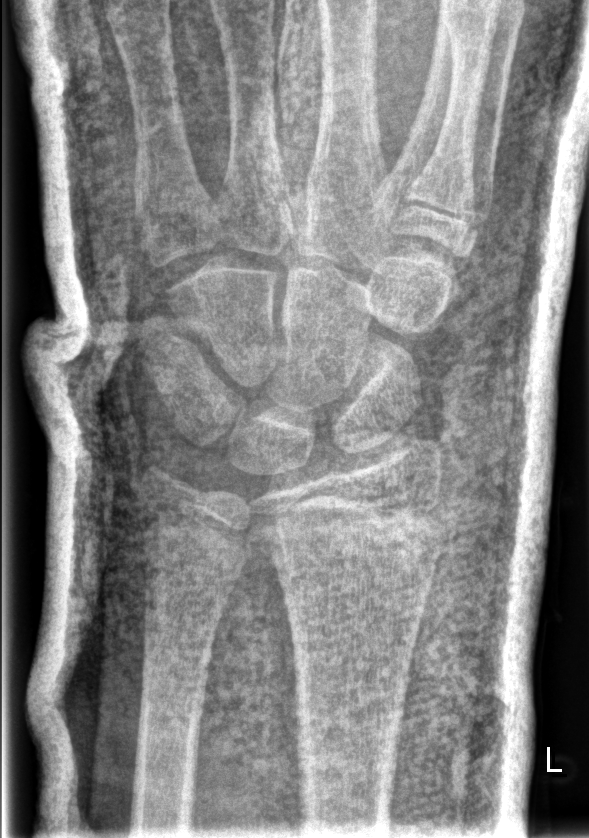
Posteroanterior view; Lt wrist X-ray; follow-up
One bone fracture at bbox(256, 500, 454, 582).